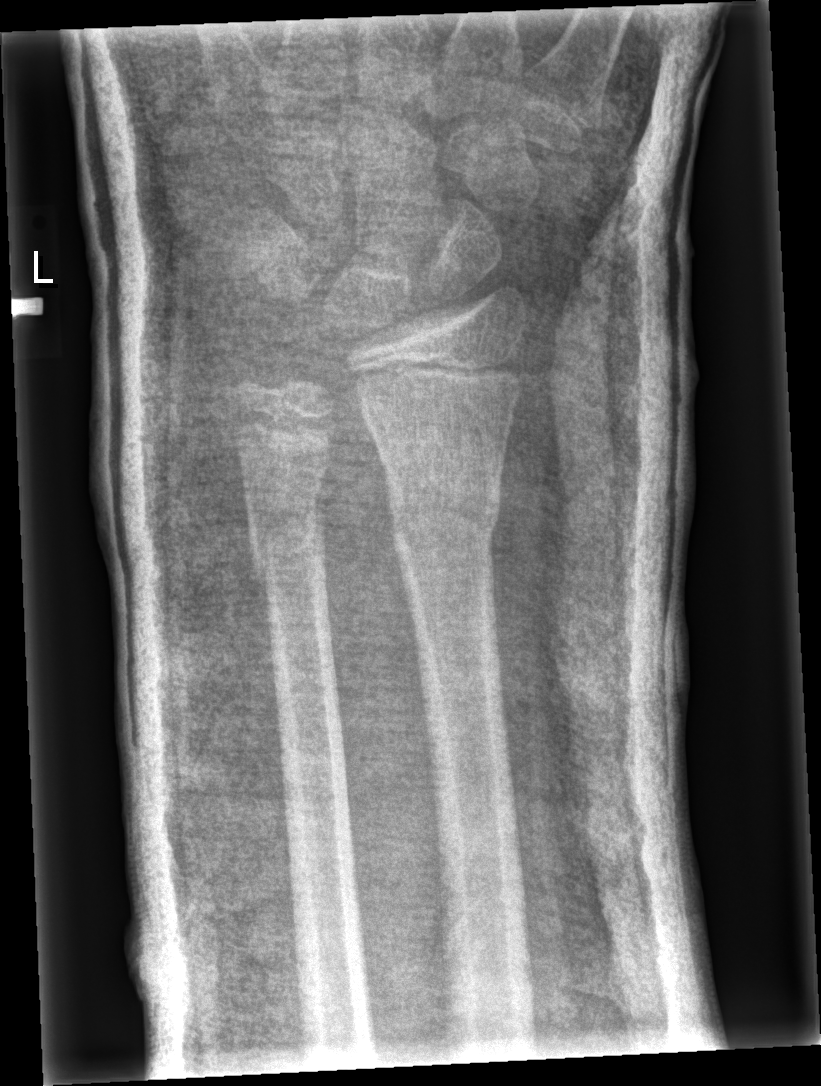
Posteroanterior view; Lt wrist X-ray; imaged through cast —
FINDINGS: Fracture: (384, 463, 503, 556); (244, 499, 331, 587).